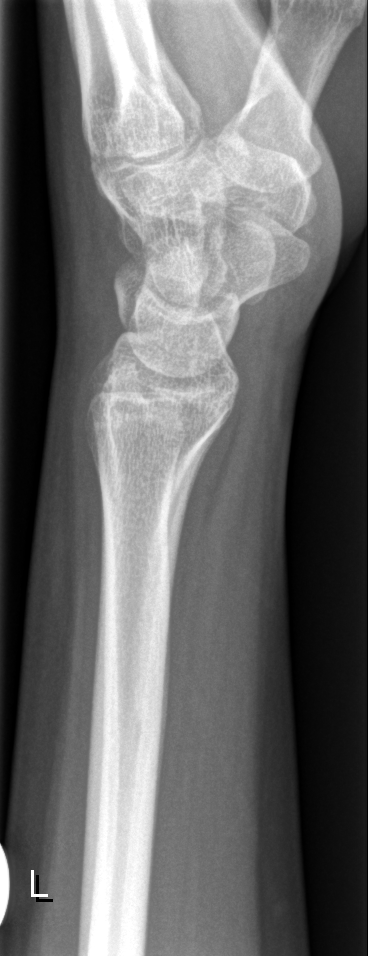
Lat; L wrist XR
Bone fracture: none labeled